Lat view · left wrist radiograph · age 12.8 y, male · follow-up · in cast · 490x1368.

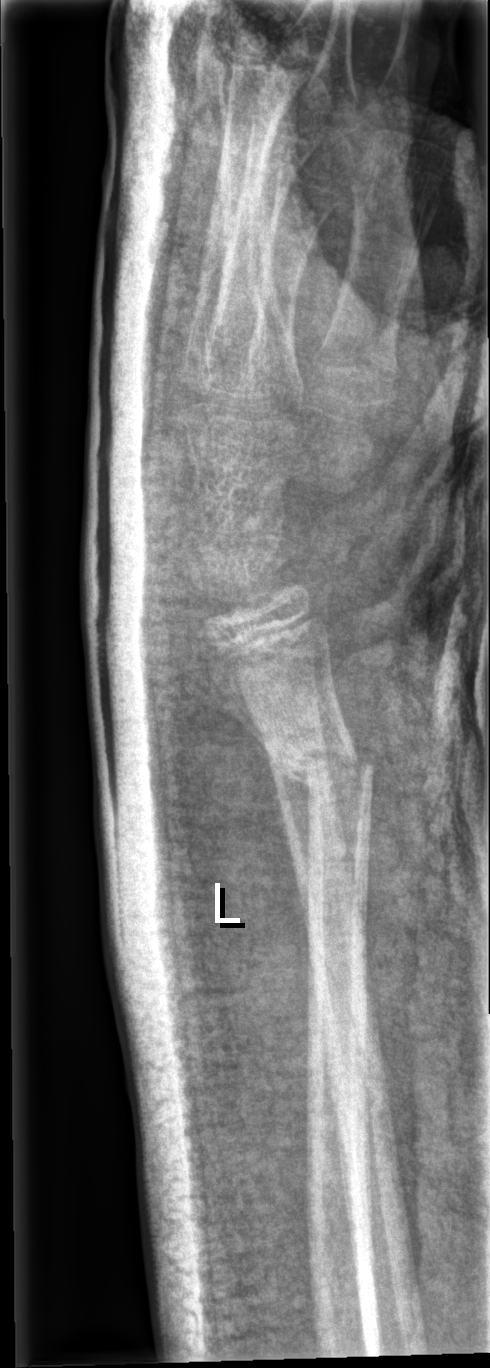

Pixel coordinates, top-left origin, xyxy.
AO/OTA classification: 23r-M/3.1; 23u-M/2.1.
Fracture: [x1=263, y1=727, x2=382, y2=814].